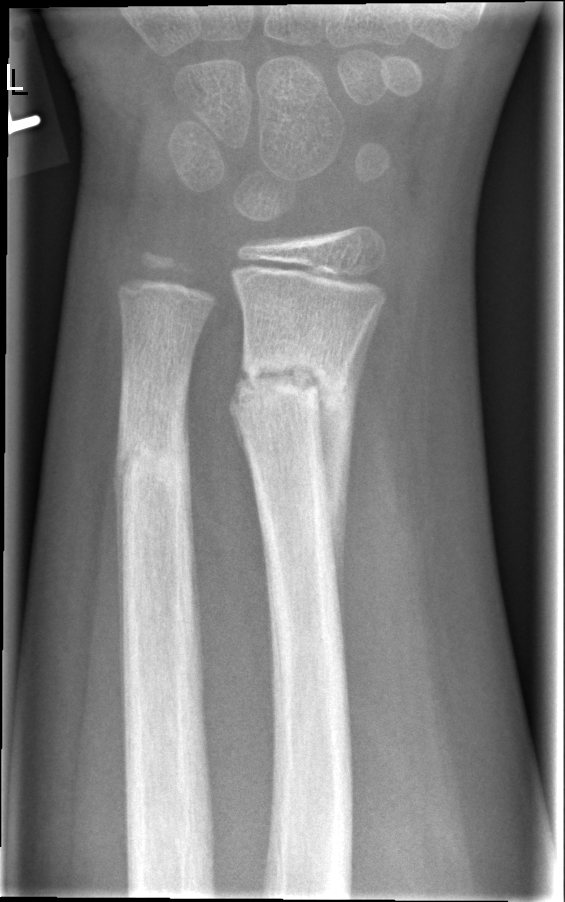 Lt wrist radiograph; PA projection; age 8.1 y, boy; subsequent exam; 565x902
Findings: AO/OTA classification: 23r-M/3.1; 23u-M/2.1. Bone fracture identified at (227, 347, 355, 425) (112, 408, 192, 491). Periosteal reaction — (313, 297, 389, 639); (115, 471, 129, 754).